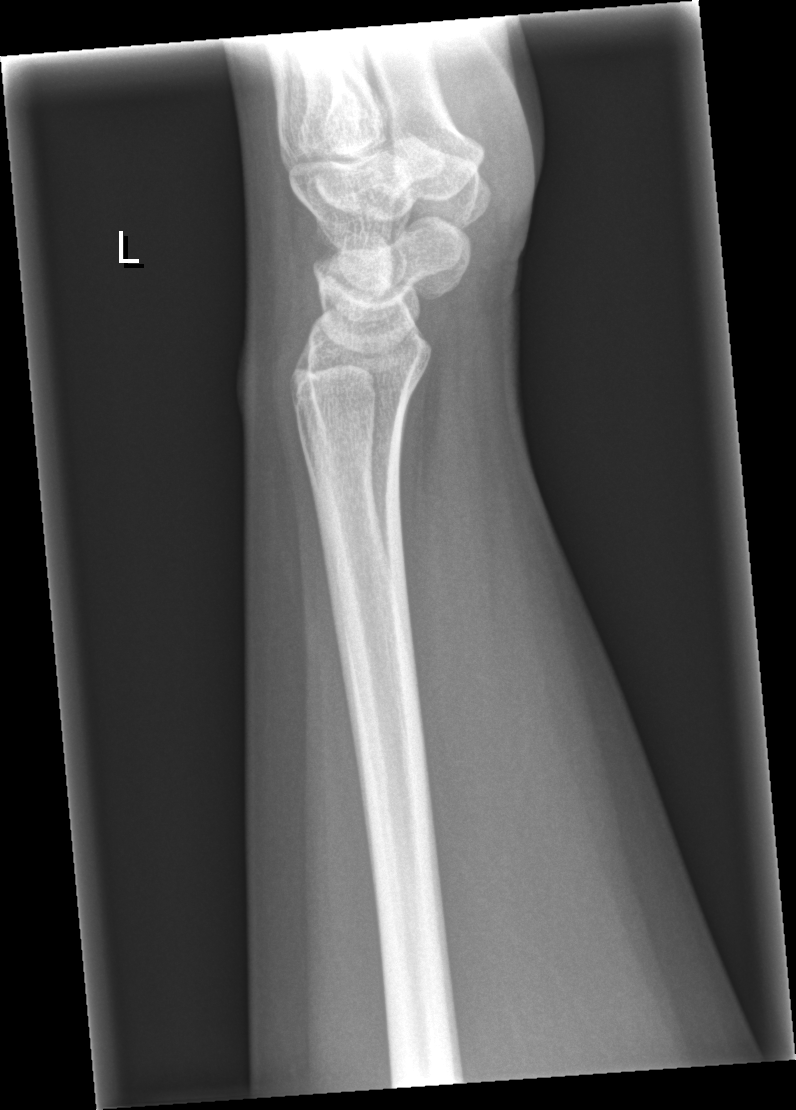
Left wrist X-ray; lat projection; detector: Siemens
Findings: No fracture labeled.